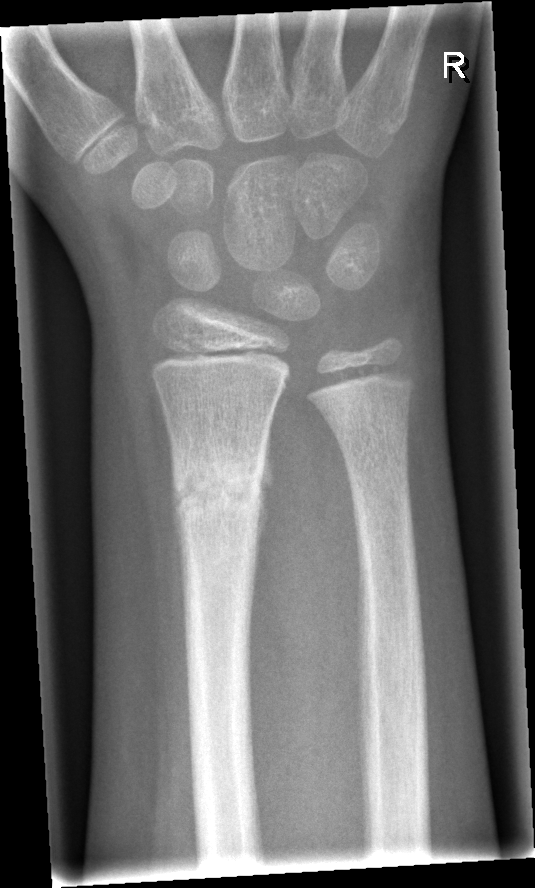 Posteroanterior projection; Rt wrist radiograph; female, 7.2 yo —
Periosteal thickening: 2 @ <170,443>-<190,633>, <255,418>-<275,585>
Fracture: 1 @ <167,446>-<267,530>
Osteopenia: present
AO classification: 23r-M/3.1